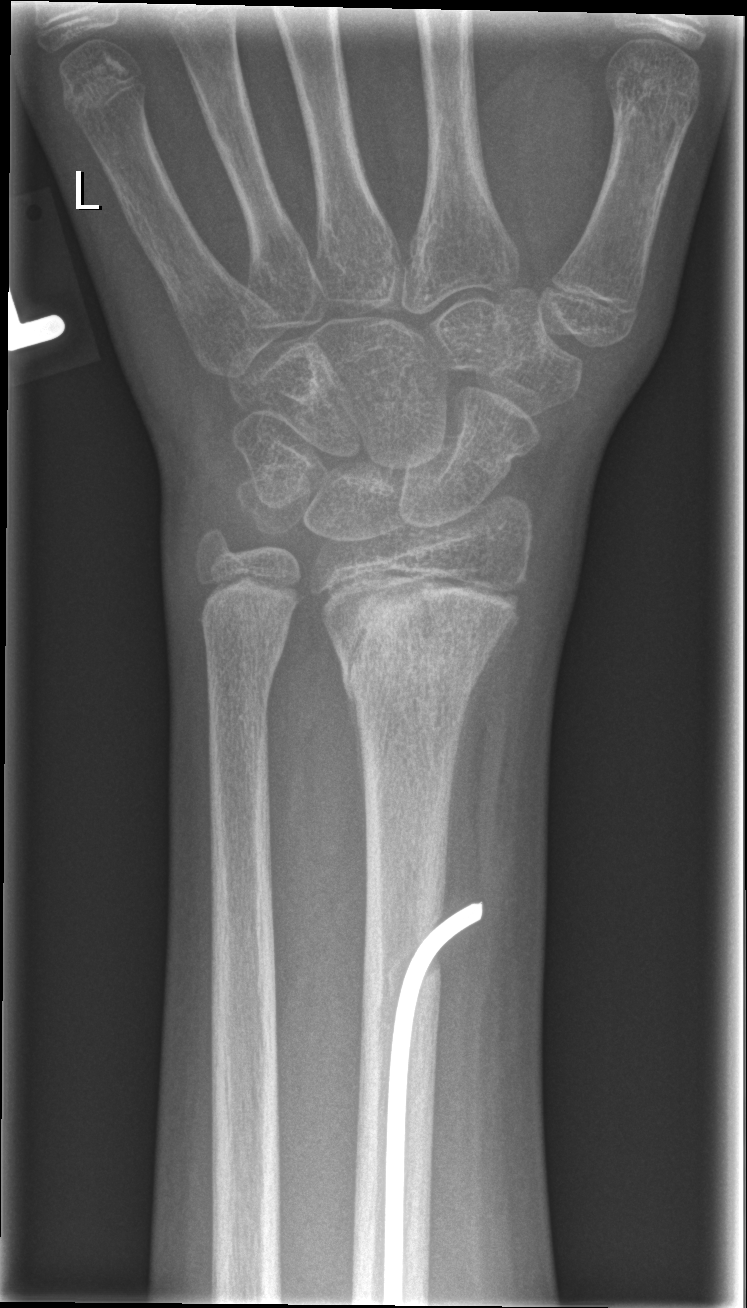

Posteroanterior projection · left plain radiograph of the wrist · pediatric patient (boy, age 12.9) · image 107.6 mm wide.
Q: Any metal present?
A: Metal — 382,899,485,1306
Q: Bone density?
A: Osteopenic
Q: Locate any fractures.
A: Bone fracture identified at 328,557,532,711
  194,568,298,669
Q: Is there periosteal reaction?
A: Periosteal reaction — 348,701,365,795
Q: What is the AO/OTA classification?
A: AO code 23r-E/2.1; 23u-M/2.1